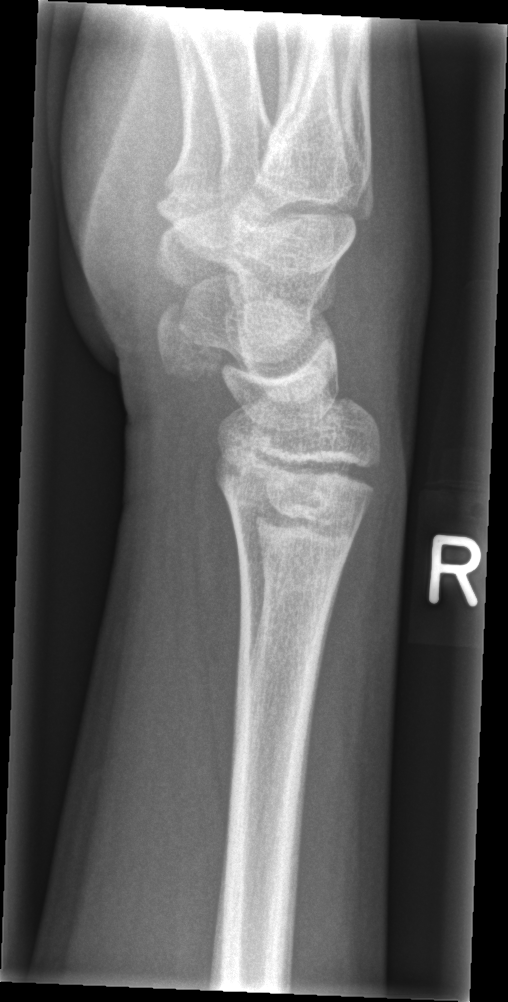 Lateral, R pediatric wrist radiograph —
FINDINGS — Fracture: none labeled.